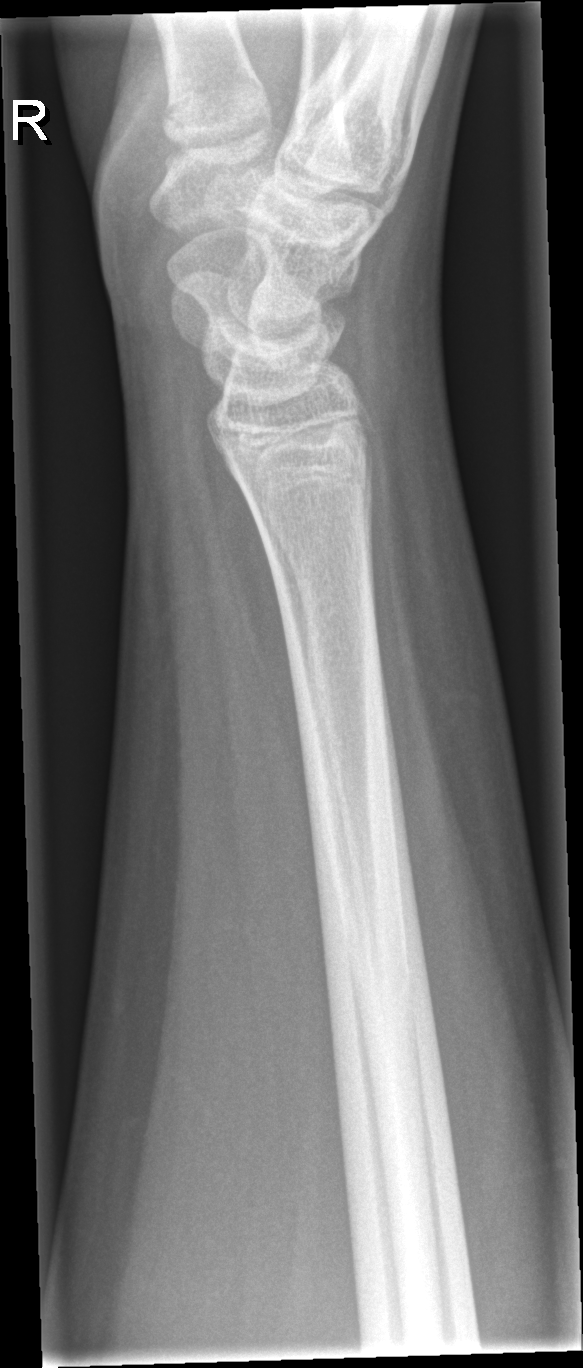
R pediatric wrist radiograph; lat view; boy, 13.8 yo; presentation radiograph —
Q: Is there a fracture?
A: No Fx annotated